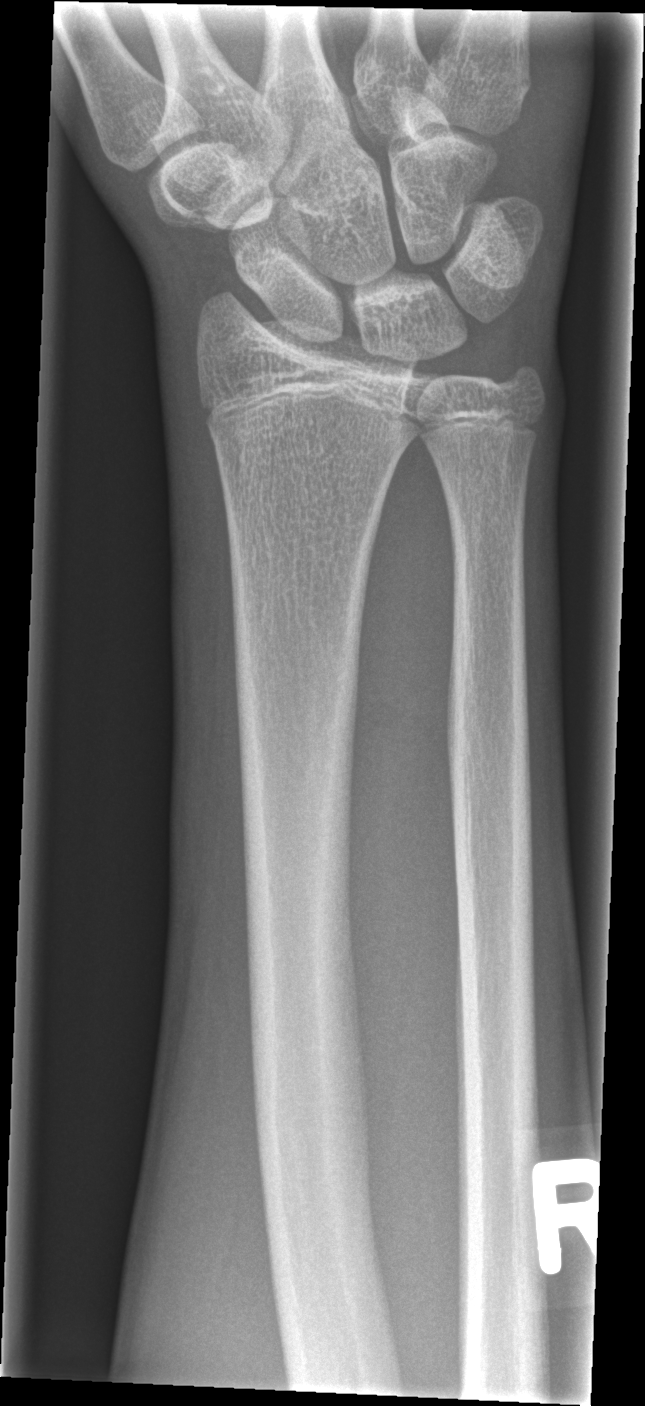 Rt plain radiograph of the wrist, PA projection, pediatric patient (male, age 15.7), initial study —
• No fracture annotation.